Lt wrist X-ray | lat projection | 10.2-year-old girl | initial study | diagnosis uncertain | detector: Siemens
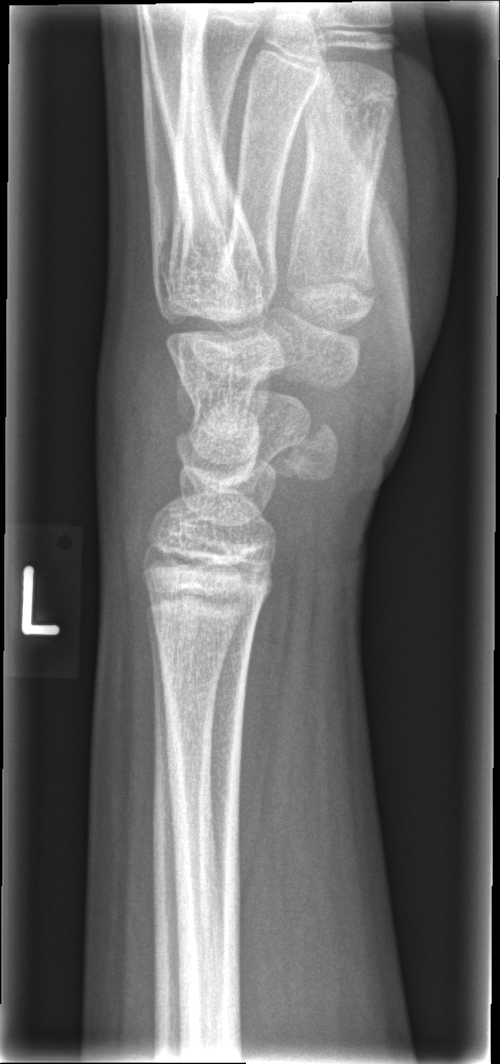
Boxes as x1,y1,x2,y2 (top-left / bottom-right, pixel units). Fracture present but not clearly seen in this view. One soft-tissue finding at [x1=90, y1=320, x2=193, y2=561]. AO/OTA classification: 72B(c).